Left wrist plain film · PA/AP · age 12.2 y, female · 630 by 1112 pixels 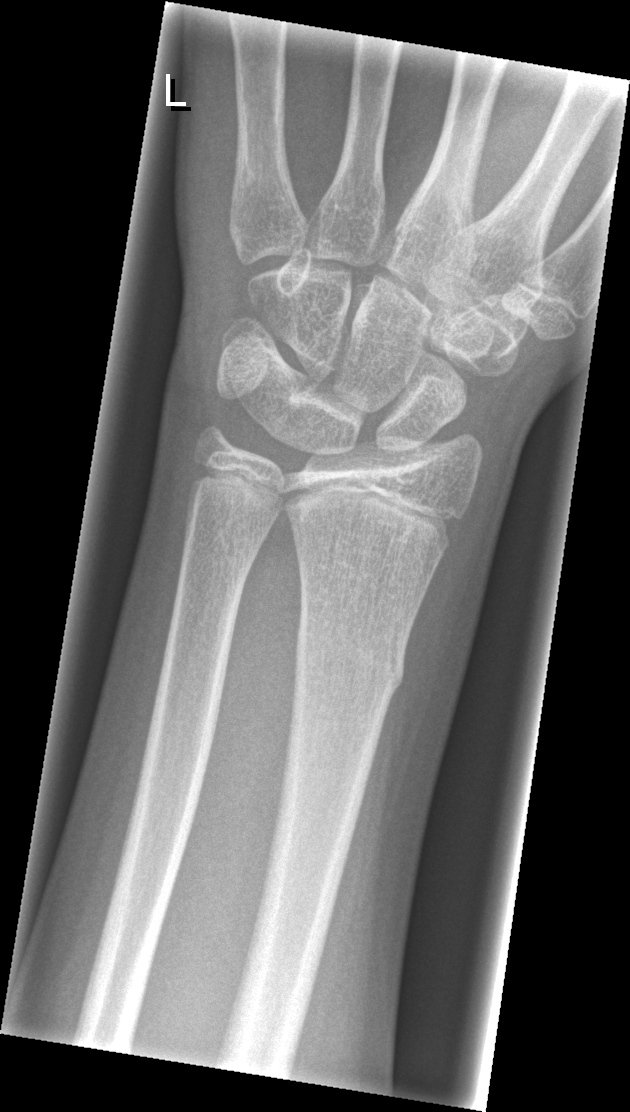

{
  "ao": "23r-M/2.1",
  "fracture": "1 @ (left=289, top=614, right=410, bottom=706)"
}